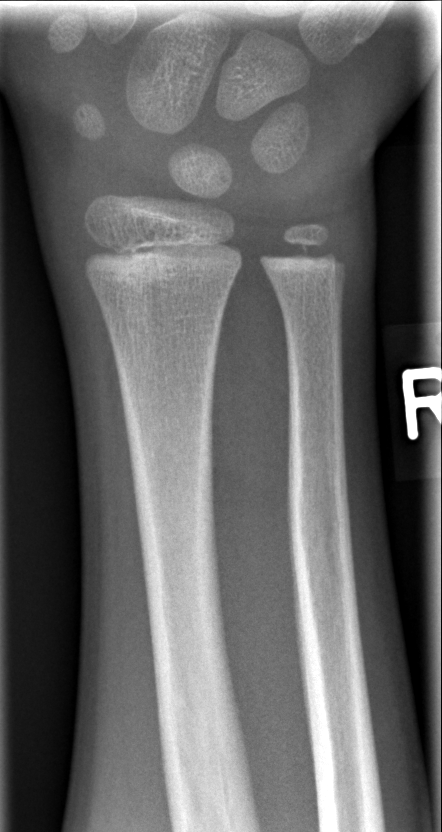
AP | right wrist X-ray | boy, 8.8 yo | Siemens | image 63.6 mm wide
Fx: none labeled